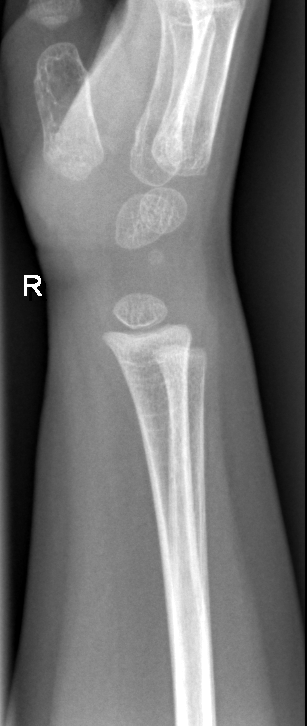 Lat · Rt wrist XR · index exam
No fracture bounding box.